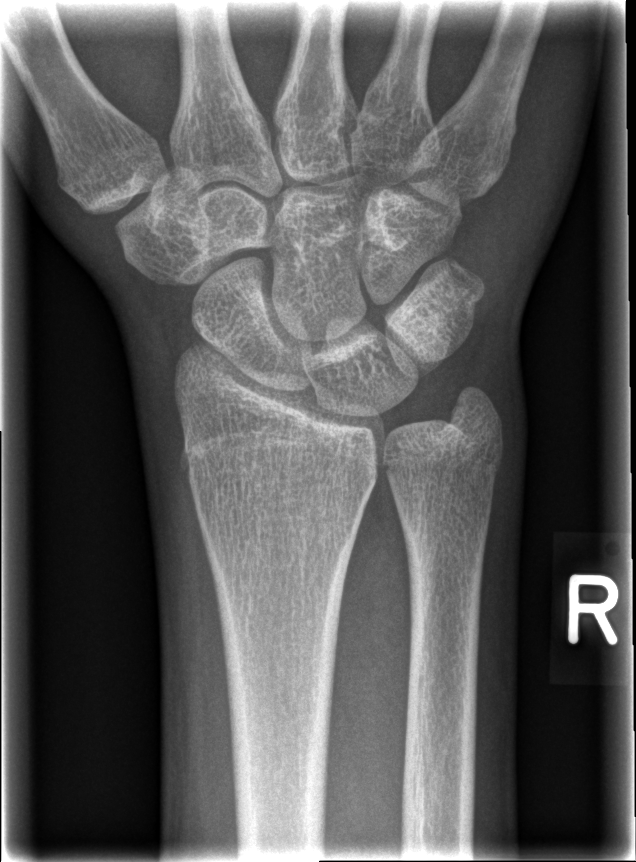
Frontal view | R plain radiograph of the wrist | image width 91.6 mm —
fracture: none labeled